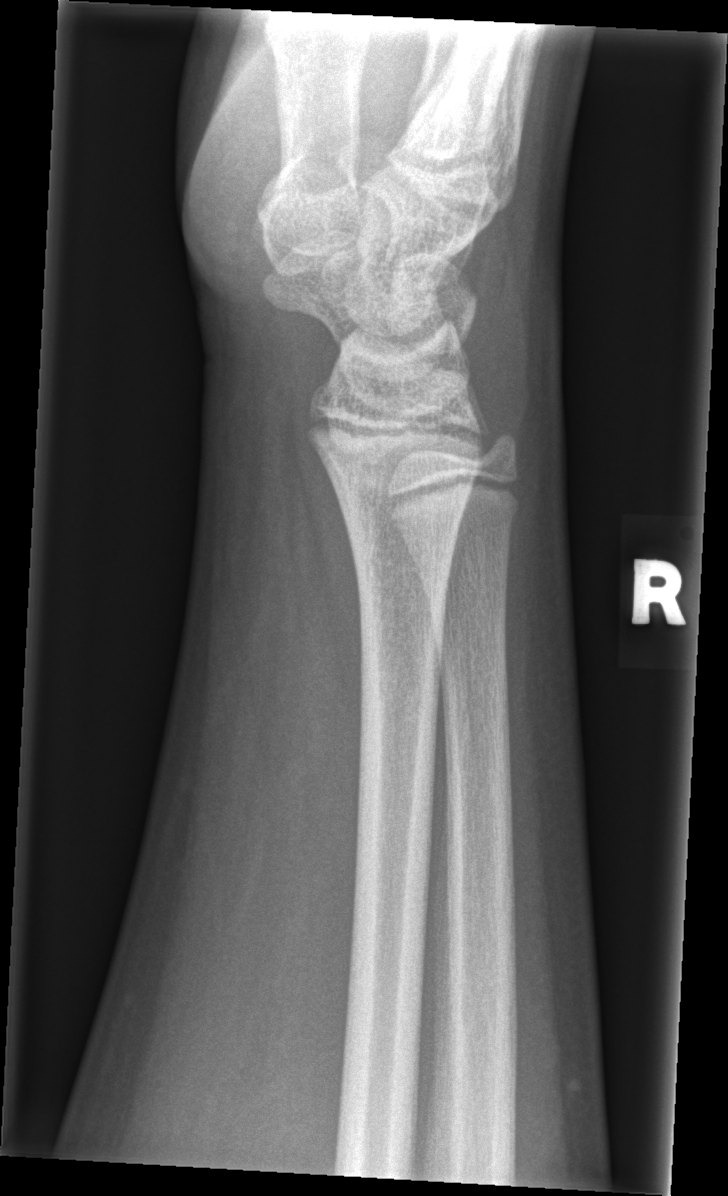

Lat projection; Rt wrist plain film.
No fracture labeled.